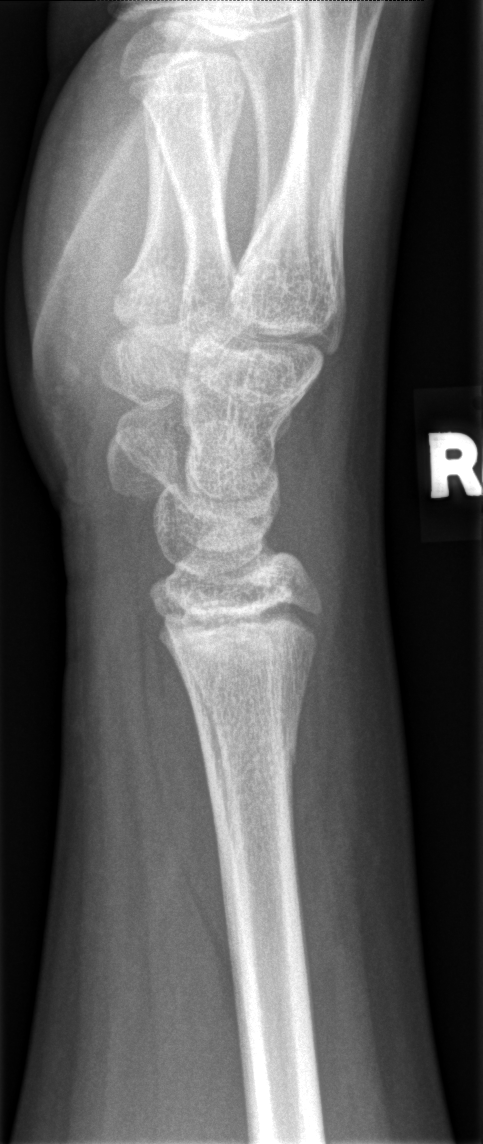

Lateral projection; right wrist radiograph; presentation radiograph —
- Pixel coordinates, top-left origin, xyxy.
- Fx identified at (left=197, top=731, right=301, bottom=787).